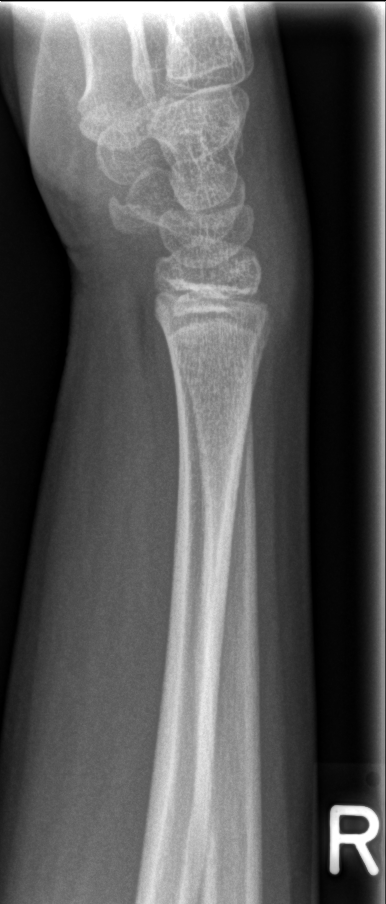 Right wrist plain radiograph of the wrist | lat view | 9.7y F —
Findings: Fx: none.